Left plain radiograph of the wrist | AP view | 13.7-year-old boy:
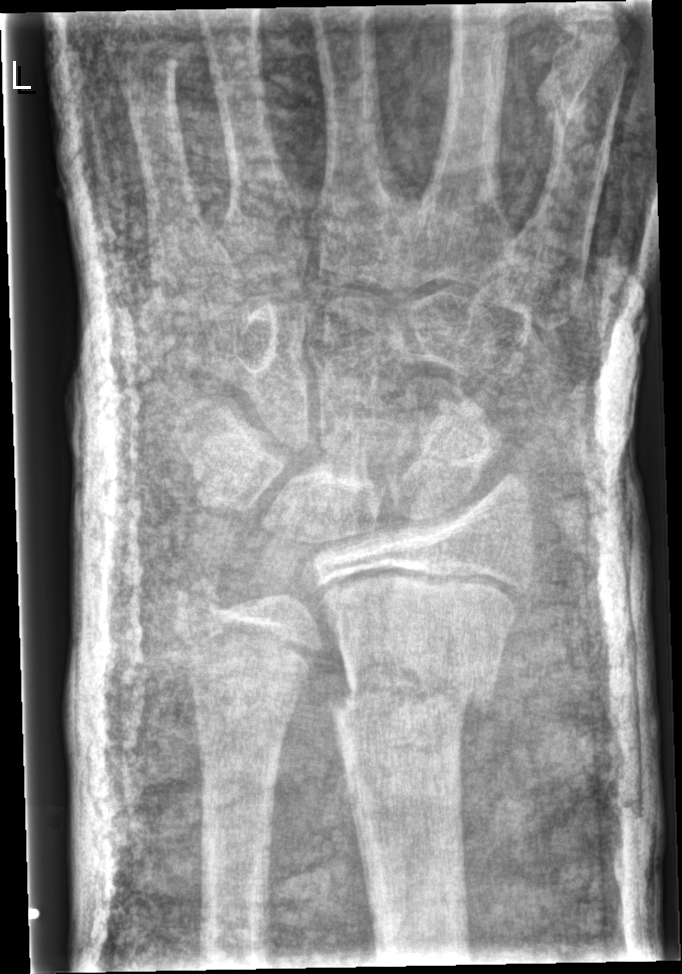 bone fracture = 2 @ <324,645>-<497,729> <164,568>-<236,636>